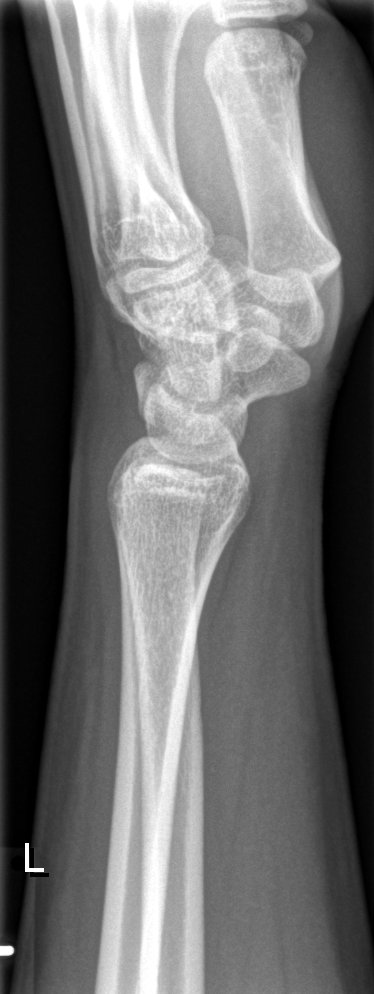
L wrist radiograph; lat projection; initial study
Fx: none labeled